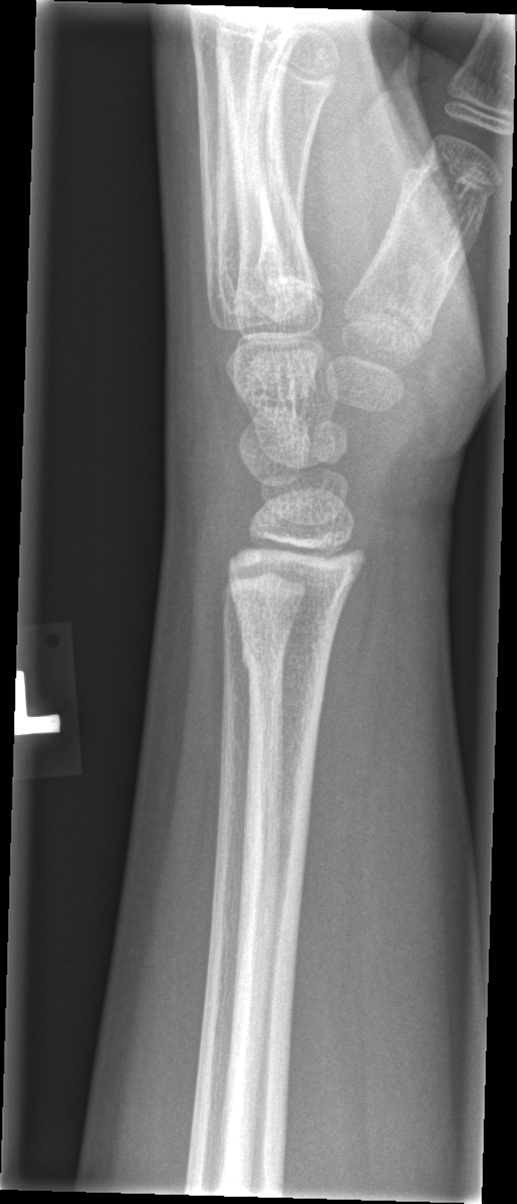 Left wrist radiograph | lateral projection | 9.3y M | image 74.4 mm wide:
AO code = 23r-M/2.1
Fx = 1 @ <237,629>-<337,682>